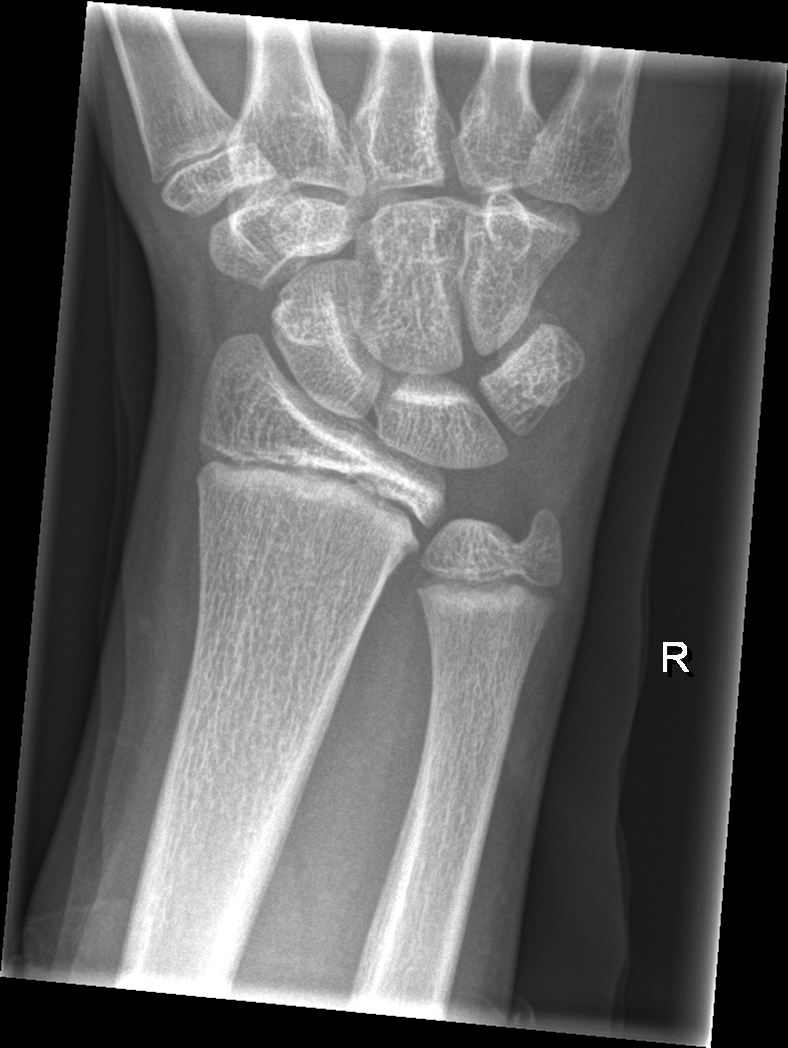 AP · right wrist X-ray · boy, 16 yo · image 113.5 mm wide
• Fracture: present but not clearly seen in this view.
• AO/OTA classification: 72B(b).